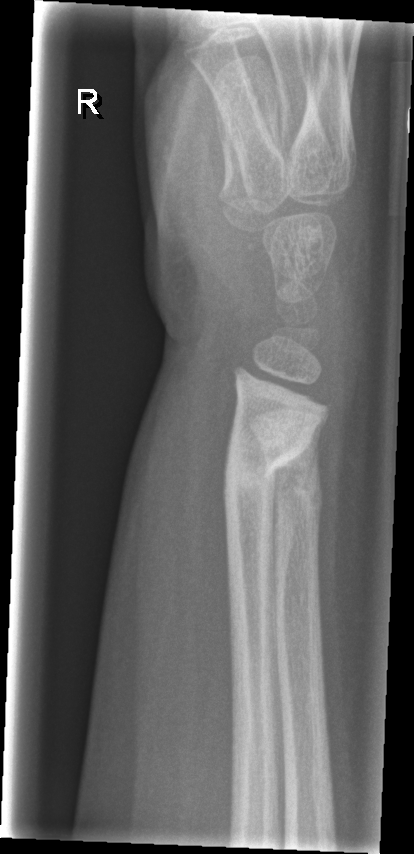

Right wrist X-ray · lateral projection · detector: Siemens.
Q: Any periosteal thickening?
A: Periosteal reaction — bbox(268, 419, 323, 672)
Q: AO code?
A: AO/OTA classification: 23-M/3.1
Q: Any fracture seen?
A: Fx identified at bbox(219, 432, 315, 499), bbox(271, 465, 324, 517)